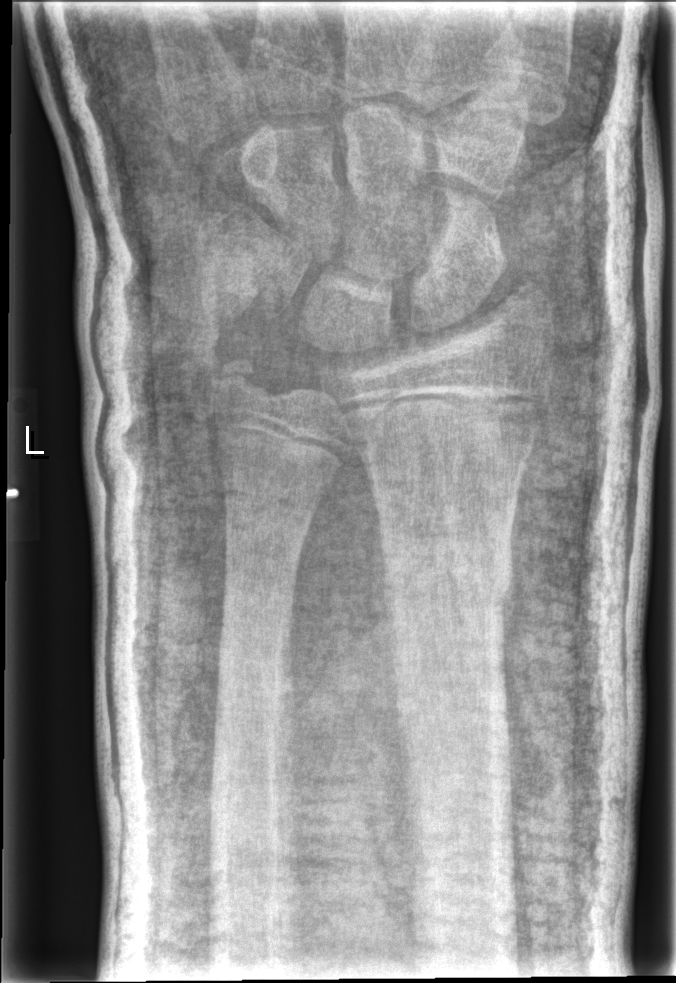 Frontal | left wrist pediatric wrist radiograph:
Pixel coordinates, top-left origin, xyxy.
Fx — bbox(378, 519, 517, 626); bbox(199, 344, 280, 422).
Fracture classified AO/OTA 23r-M/3.1; 23u-E/7.